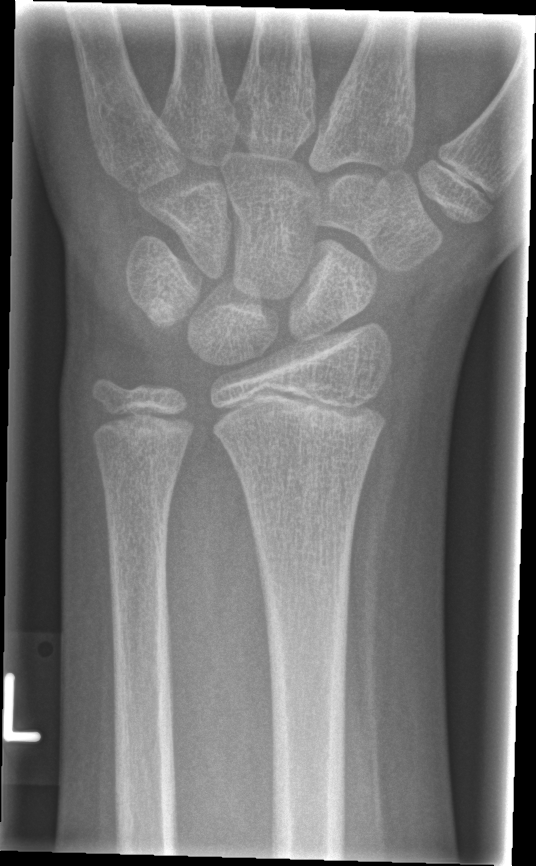 L wrist XR · AP projection · age 10.3 y, male.
• No fracture labeled.